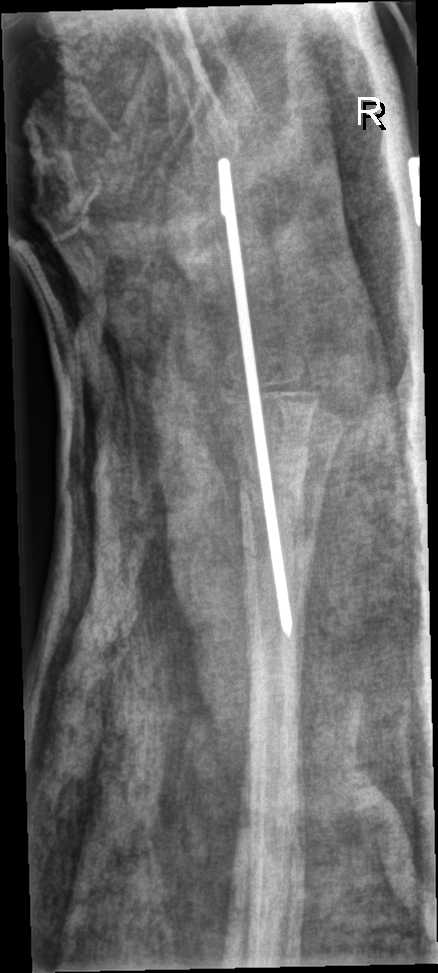

Lateral; right wrist plain film; 5.1-year-old boy; image width 63.1 mm; 438x973 —
FINDINGS — (coordinates are [x1, y1, x2, y2] in image pixels) One hardware at [x1=215, y1=155, x2=295, y2=641]. One Fx at [x1=237, y1=519, x2=320, y2=591]. AO code 23-M/3.1.